Left wrist plain film; PA/AP projection; cast present; detector: Siemens.
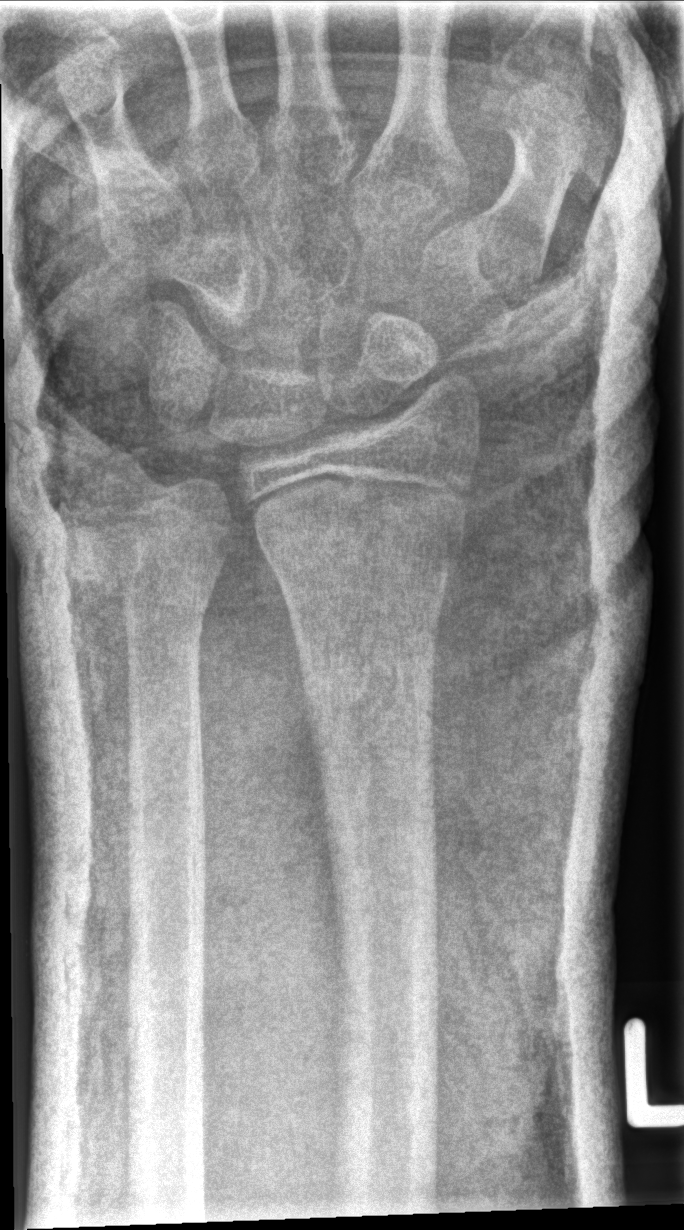 FINDINGS — Fx — [x1=255, y1=496, x2=473, y2=577]. AO code 23r-M/3.1; 23u-E/7.